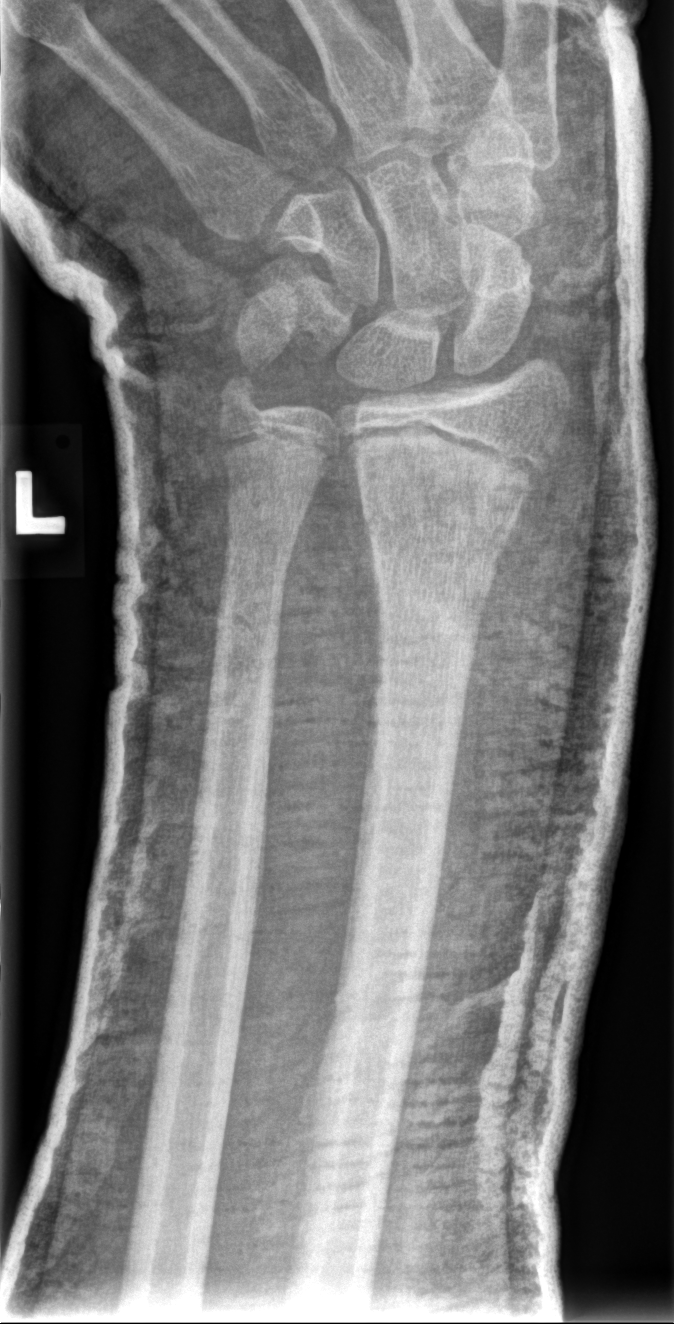
AP; Lt wrist plain film; 15.1-year-old boy; image width 97.1 mm
fracture = 2 @ (348, 472, 530, 576), (209, 365, 269, 422)
AO code = 23r-M/3.1; 23u-E/7